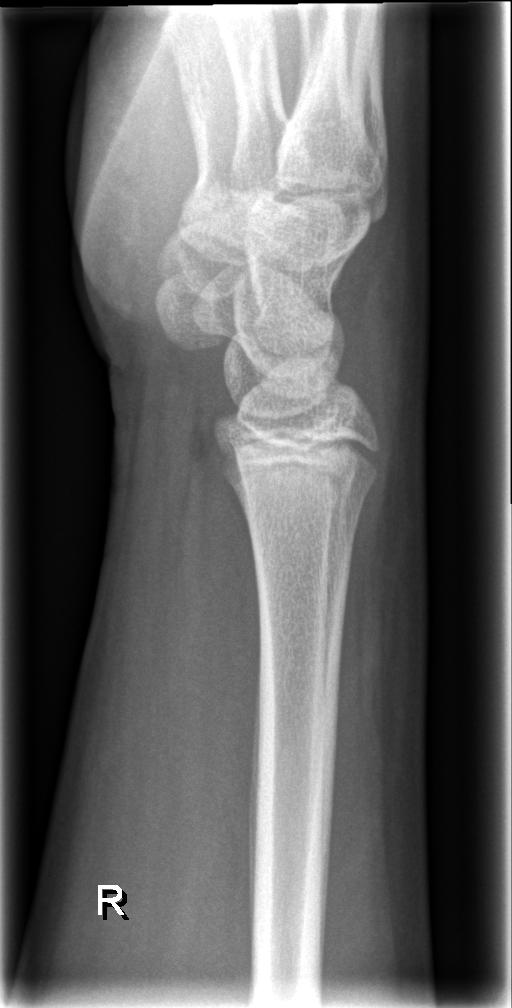

Right wrist radiograph · lat · age 14.2 y, boy · 512 by 1008 pixels.
Findings: (coordinates are [x1, y1, x2, y2] in image pixels) One bone fracture at 236,463,382,519. AO/OTA classification: 23r-M/2.1.